PA | L wrist X-ray | cast present — 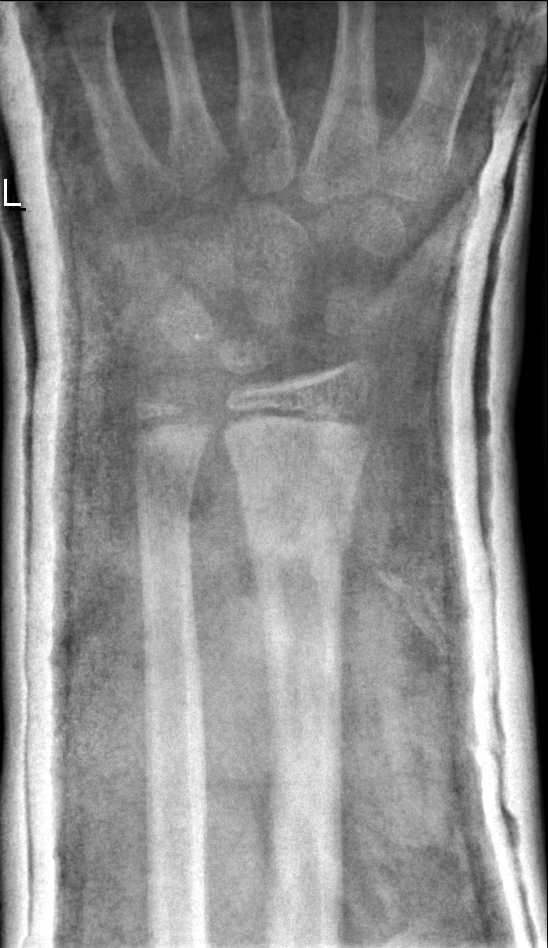
FINDINGS — One Fx at [x1=236, y1=496, x2=360, y2=569]. Fracture classified AO/OTA 23r-M/3.1.